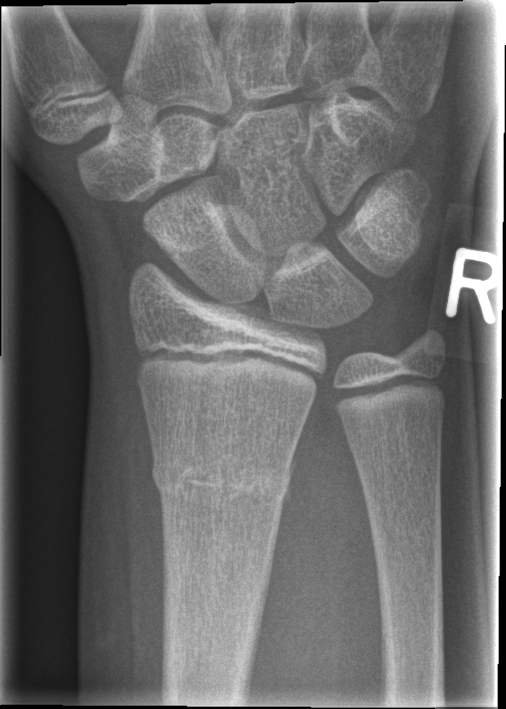

AP view, Rt wrist XR —
One Fx at bbox(148, 448, 295, 512).